Lat projection, left wrist plain radiograph of the wrist, female, 11.7 yo, detector: Siemens, 359x896.
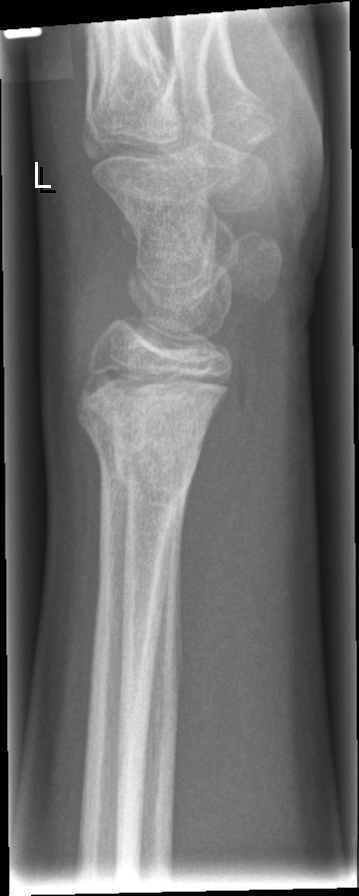   osteopenia: present
  ao: 23r-M/3.1; 23u-M/2.1
  fracture: 1 @ (left=79, top=391, right=217, bottom=515)